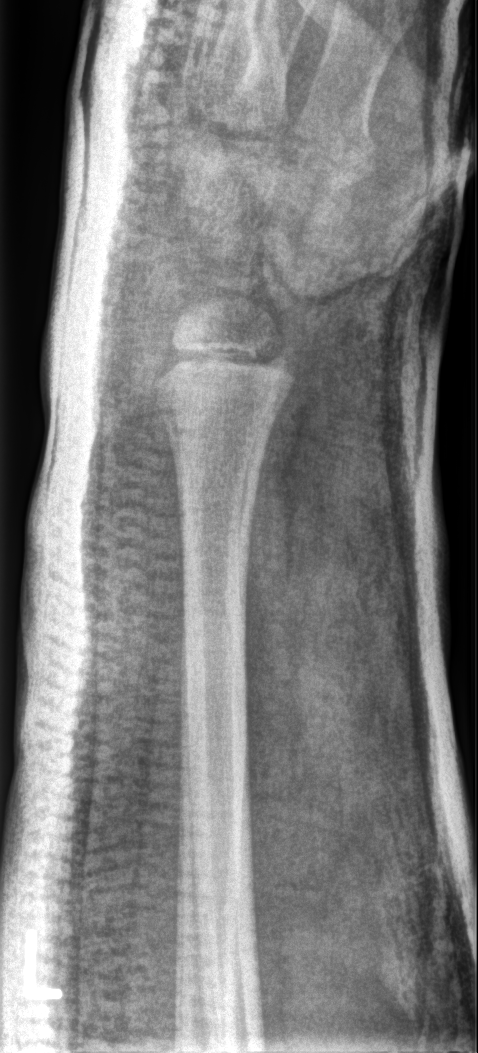 Lateral view · L wrist X-ray.
  # coordinates are [x1, y1, x2, y2] in image pixels
  fracture: (147, 335, 303, 416)
  ao: 23r-E/1